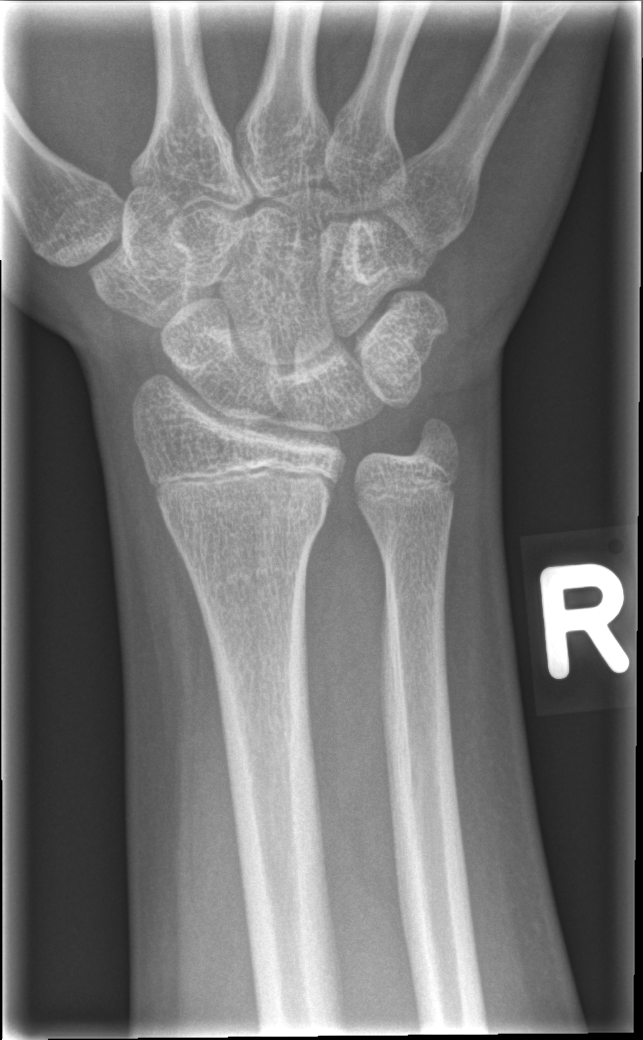 Right wrist plain radiograph of the wrist, posteroanterior projection, 15.2y M, presentation radiograph, 643x1040:
Fracture: present but not clearly seen in this view. AO/OTA classification: 23r-M/2.1.